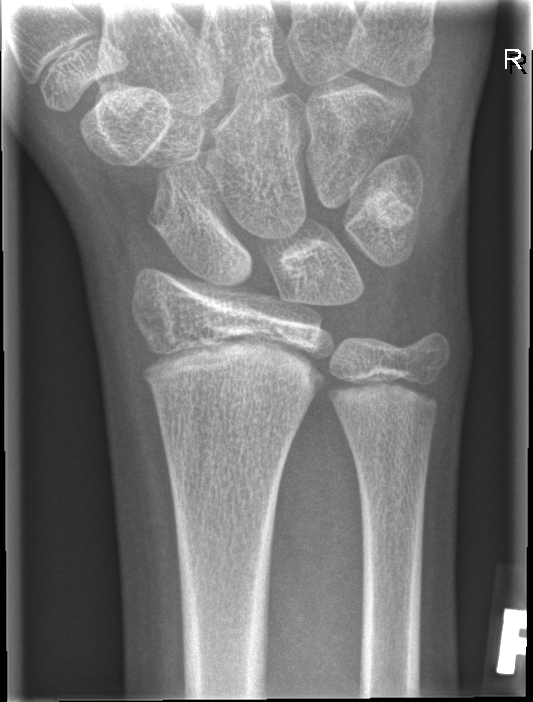 Posteroanterior; right pediatric wrist radiograph; pediatric patient (male, age 12.8); image 76.8 mm wide:
FINDINGS — No fracture bounding box.